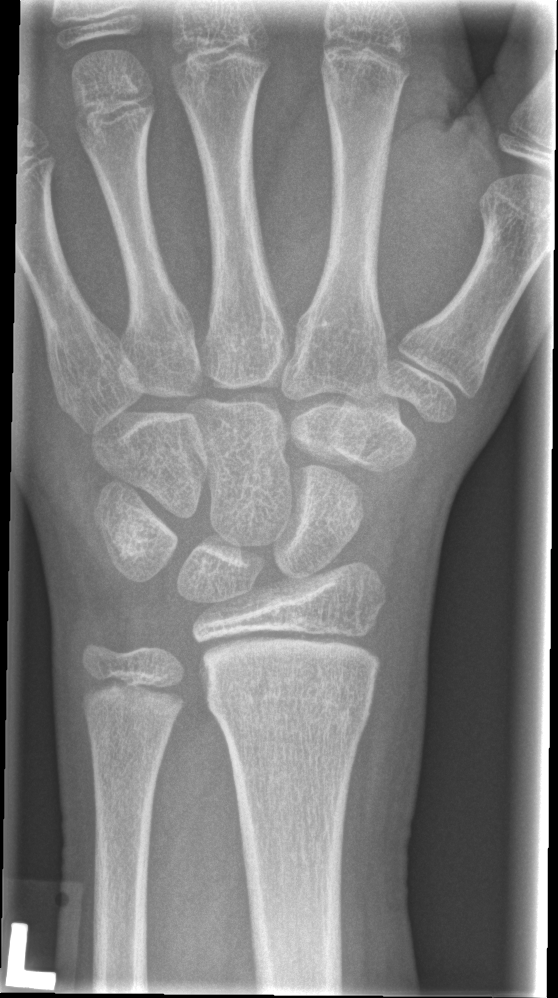

Frontal view, left wrist XR, 11.4-year-old boy
{
  "_coords": "bounding boxes in image-pixel xyxy",
  "ao": "23r-M/2.1",
  "fracture": "[200, 686, 372, 736]"
}